Lat view, R plain radiograph of the wrist, 3.8y F, initial study, Siemens — 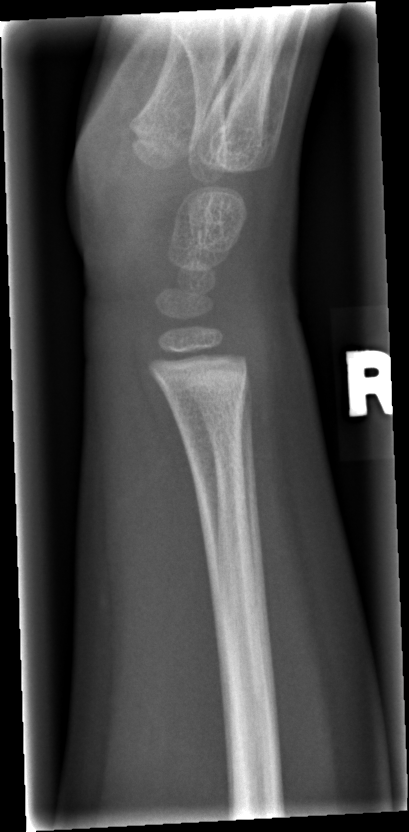
Fx: none labeled